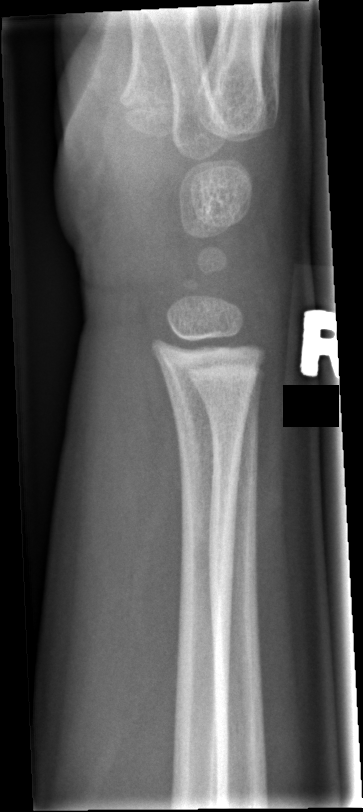
Rt wrist XR; lateral; pediatric patient (boy, age 4.6).
No Fx annotated.